AP projection · L wrist plain film · 12.1-year-old boy —
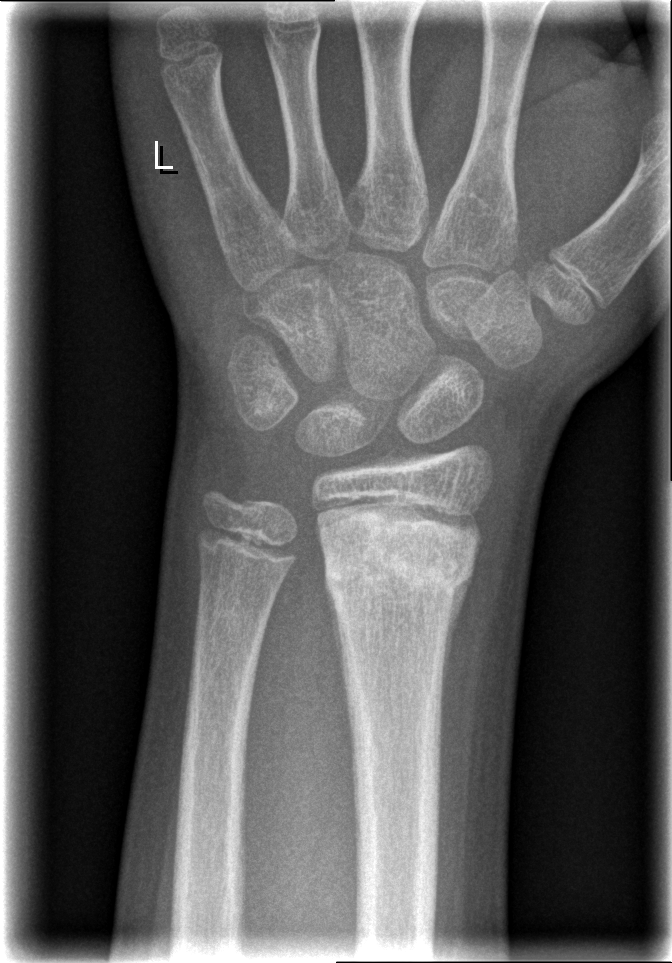

(bounding boxes in image-pixel xyxy)
Osteopenia = present
Fx = (left=320, top=516, right=480, bottom=612)
Periosteal reaction = 1 @ (left=441, top=564, right=474, bottom=728)
AO code = 23r-M/3.1